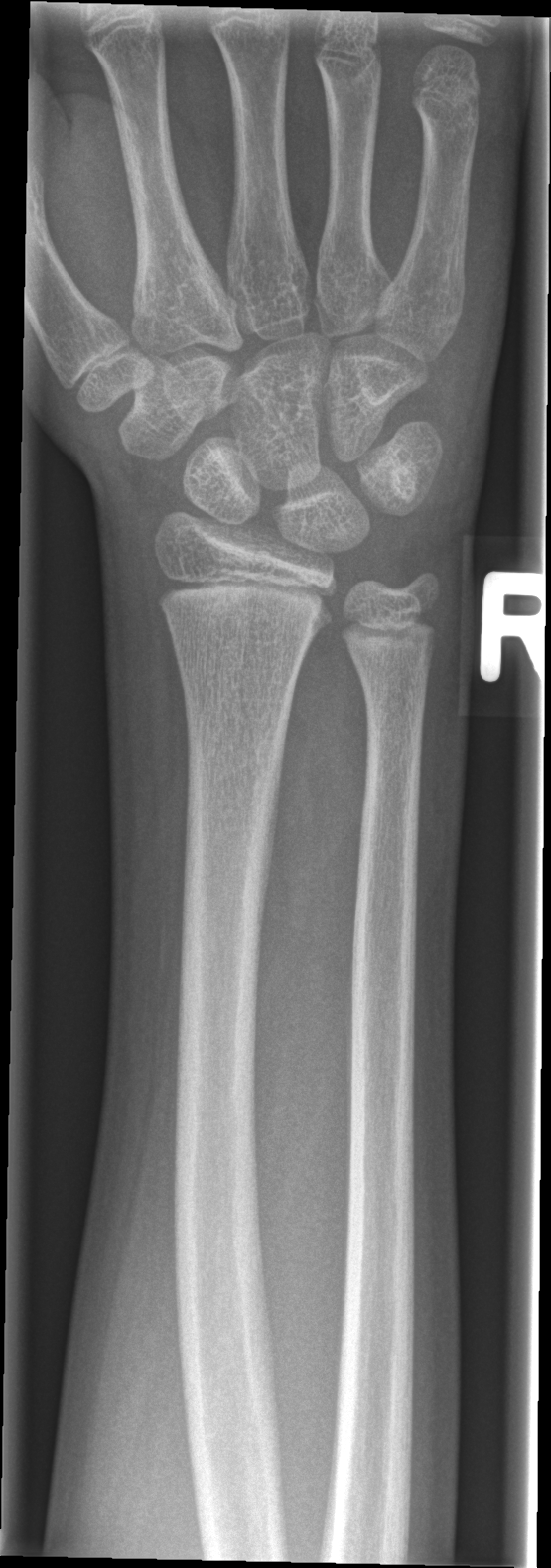

Right wrist XR; PA/AP projection; pediatric patient (boy, age 12.1); image size 551x1568.
No fracture labeled.